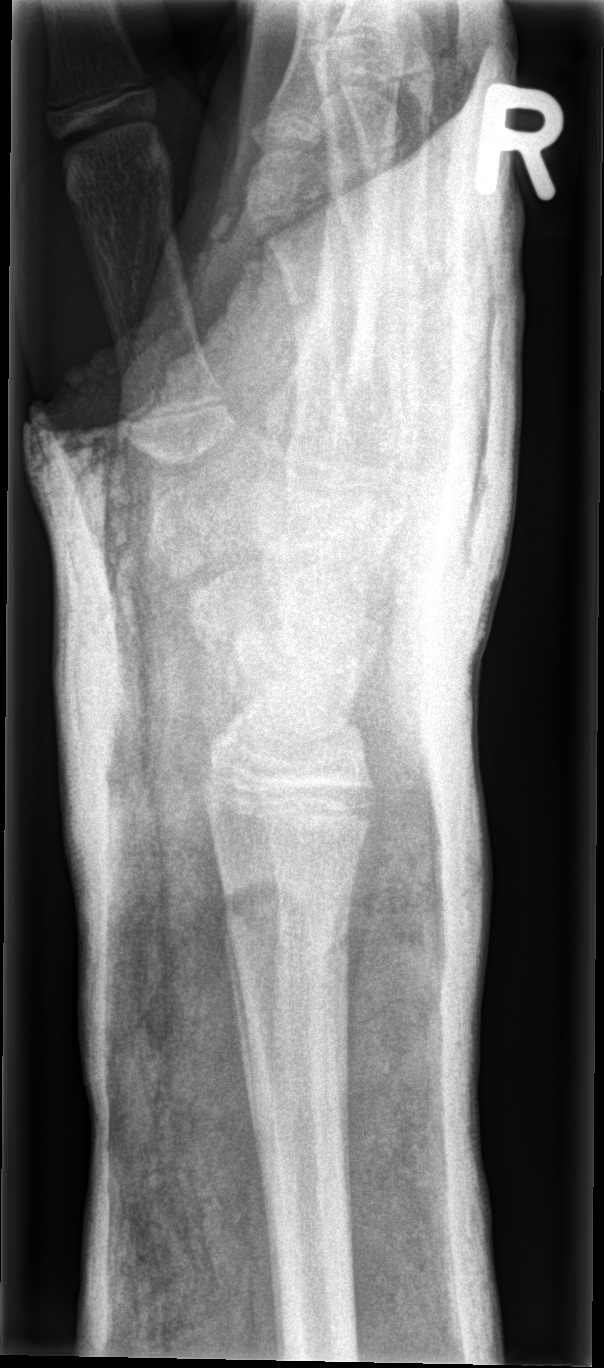
Lat · R pediatric wrist radiograph
# boxes as x1,y1,x2,y2 (top-left / bottom-right, pixel units)
fracture: (left=219, top=878, right=355, bottom=978)
periostealreaction: (left=221, top=866, right=268, bottom=1201)
ao: 23r-M/3.1; 23u-E/7